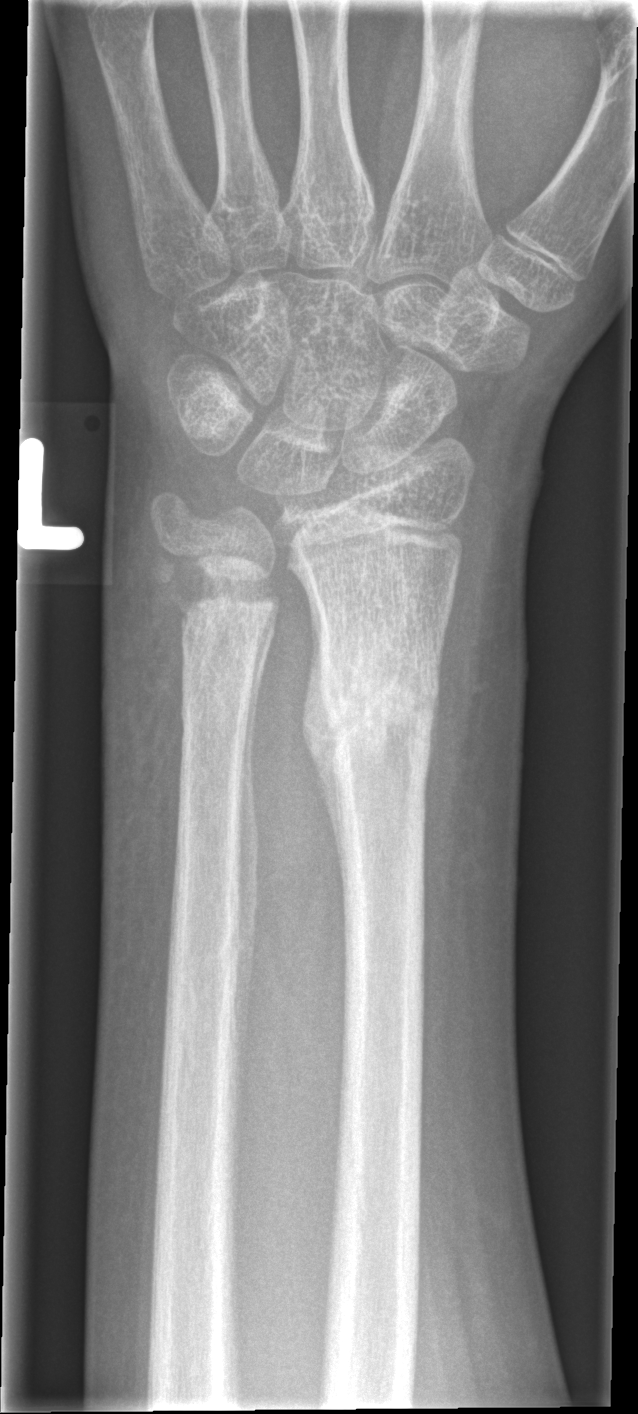

PA view; Lt wrist X-ray; age 11.3 y, male.
{
  "osteopenia": "present",
  "periostealreaction": "2 @ <283,546>-<347,913> <234,597>-<279,1084>",
  "fracture": "<314,653>-<442,778>, <155,541>-<286,632>"
}